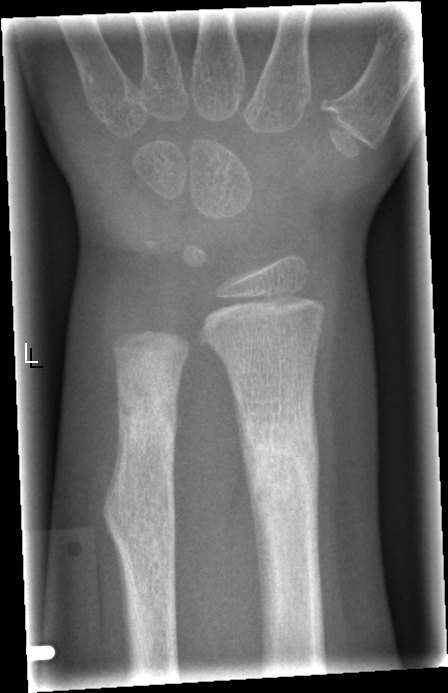
Posteroanterior · Lt wrist XR · 3.8y F · follow-up
(coordinates are [x1, y1, x2, y2] in image pixels)
Q: Bone density?
A: Osteopenic
Q: Any bone anomaly?
A: Bone anomaly — <100,461>-<178,580>
Q: Is there a fracture?
A: Fx identified at <235,408>-<323,518> <113,389>-<181,446>